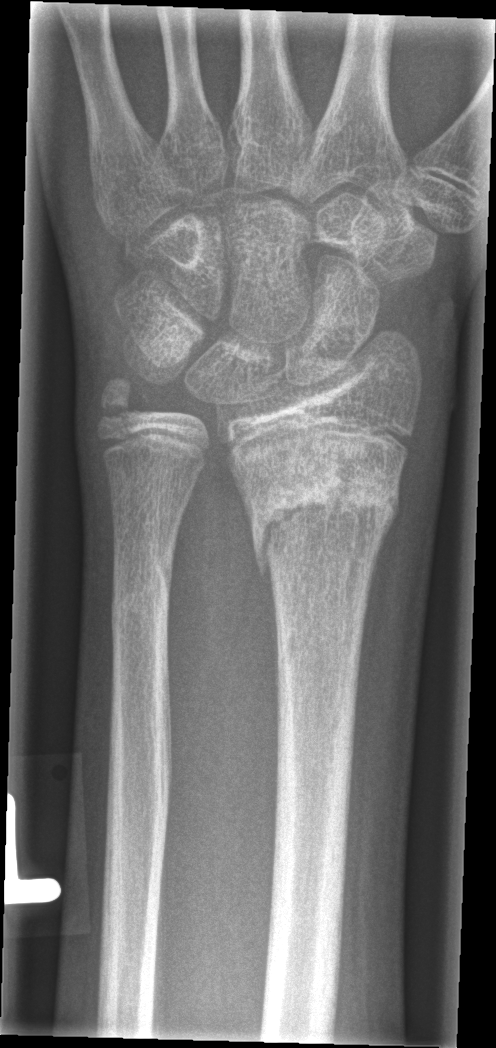
Lt wrist plain film | posteroanterior view.
Bounding boxes in image-pixel xyxy.
Fracture identified at 246 445 407 586
  105 535 179 643
  92 369 153 435.
AO/OTA classification: 23r-M/3.1; 23u-M/2.1; 23u-E/7.